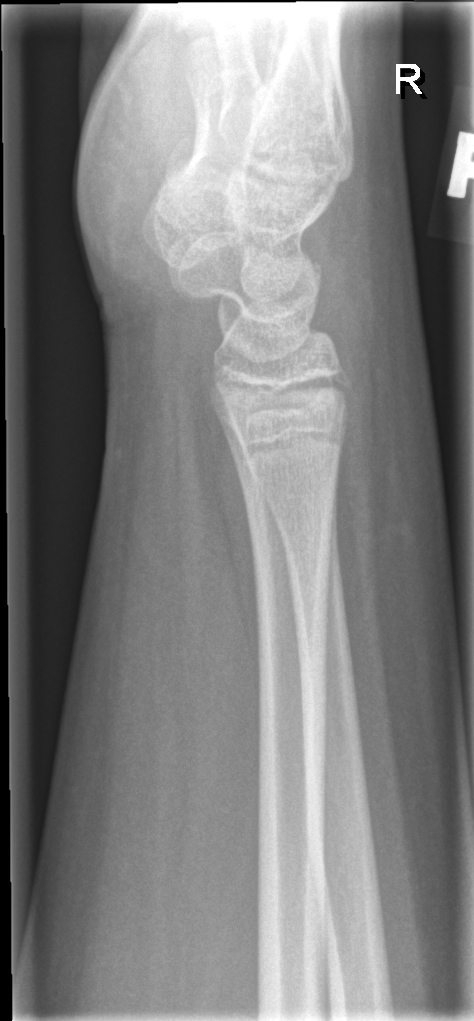
Lat view | Rt wrist radiograph
No Fx annotated.